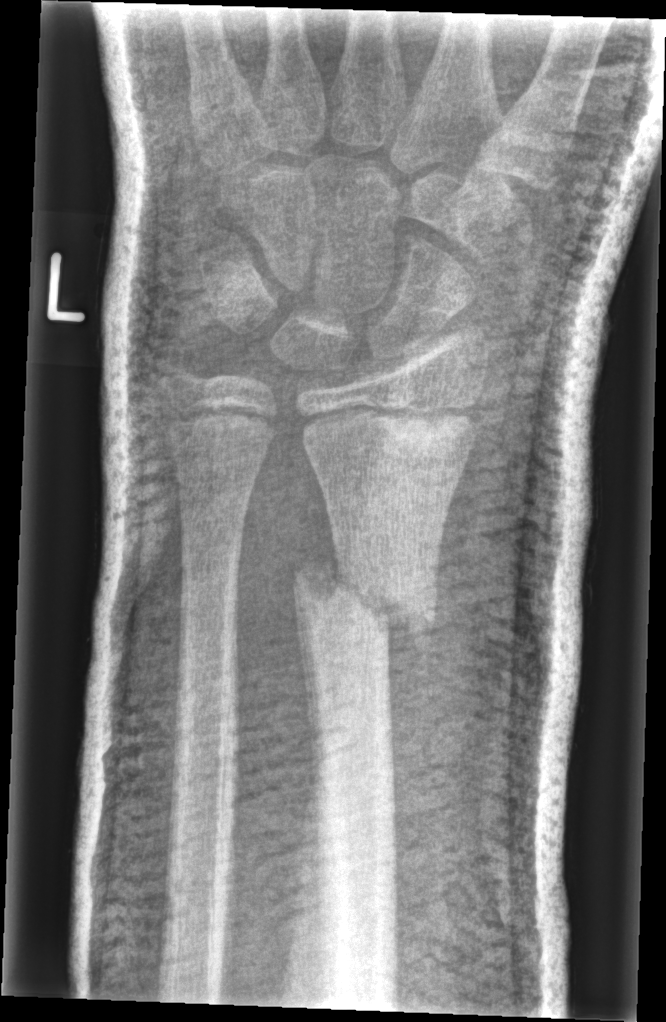
L wrist X-ray · posteroanterior view · follow-up · cast in situ.
AO code 23r-M/3.1; 23u-E/7.
Fx — (left=289, top=554, right=442, bottom=659).